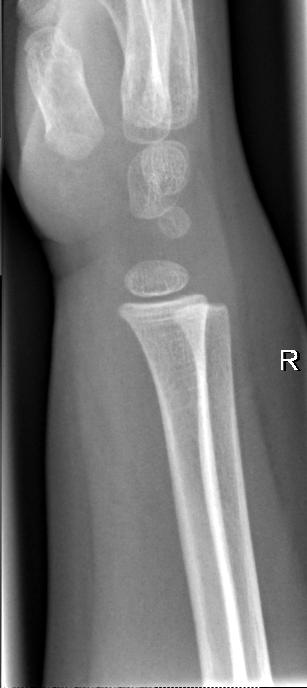 Right wrist radiograph; lat view; presentation radiograph.
- Fracture: none labeled.